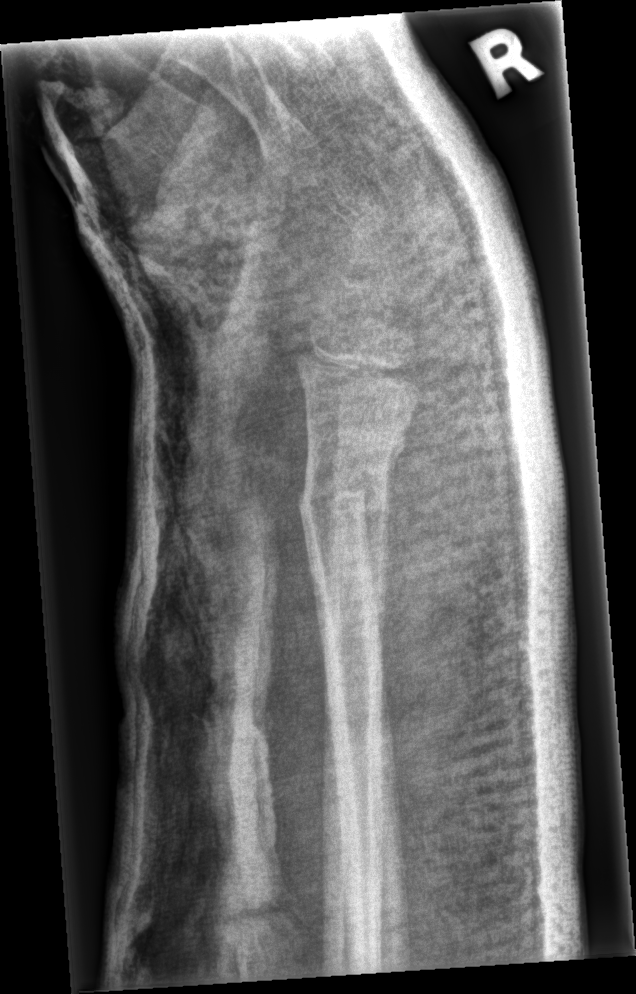 Lat projection | Rt wrist plain film | pediatric patient (boy, age 7.8):
Fx: 1 @ bbox(294, 460, 393, 538)